PA/AP projection · R wrist plain film · 13.6-year-old female:
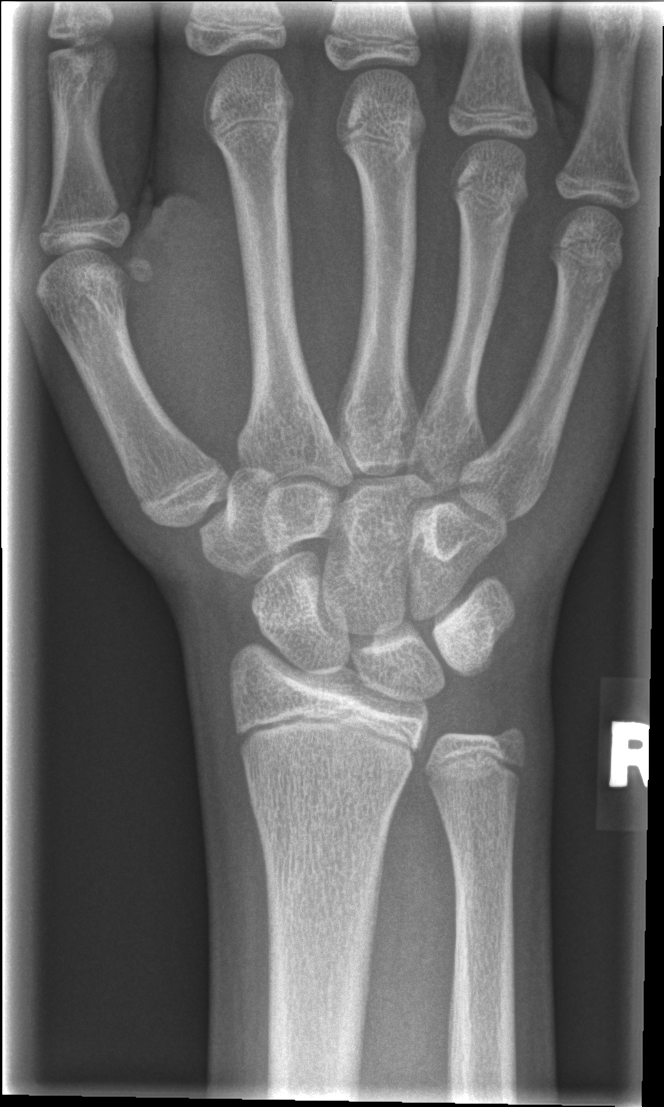
Fracture: none labeled.